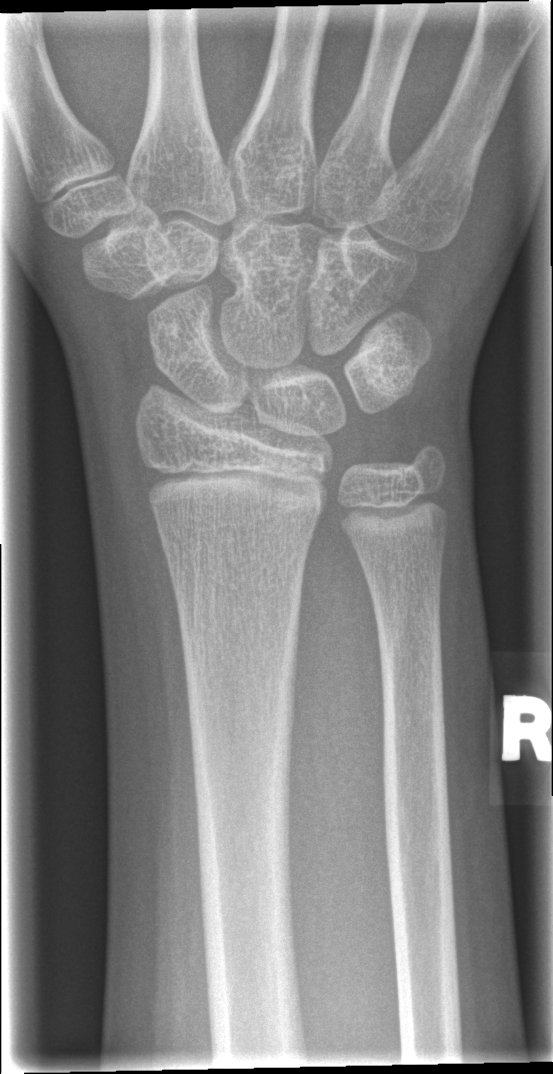 Frontal projection | right wrist plain film | age 11.3 y, girl | Siemens:
No Fx annotated.